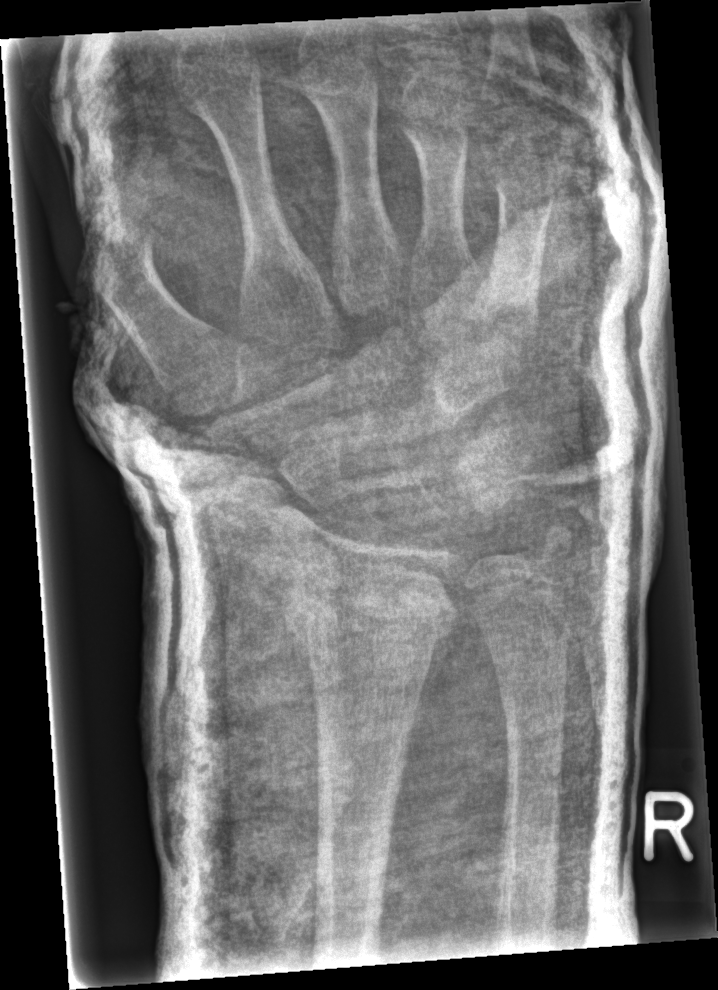
Posteroanterior view, Rt pediatric wrist radiograph, pediatric patient (girl, age 11.2), follow-up study, in cast
FINDINGS: AO code 23r-M/3.1; 23u-E/7. Fx — [283, 557, 466, 654], [513, 520, 580, 581].